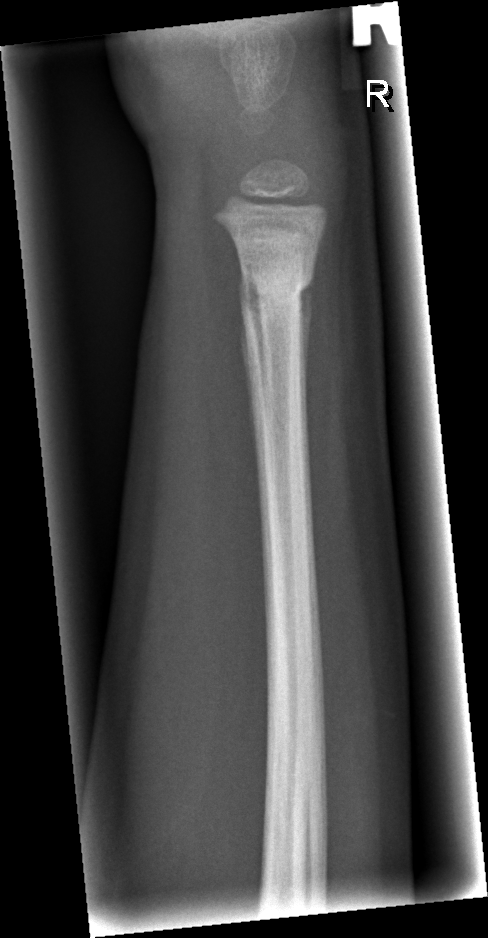
Lateral view | Rt plain radiograph of the wrist | 4.5-year-old boy | 70.3 mm image width
(pixel coordinates, top-left origin, xyxy)
bone fracture = 1 @ [x1=239, y1=261, x2=317, y2=338]
AO/OTA = 23r-M/3.1
periosteal reaction = [x1=301, y1=284, x2=312, y2=408]